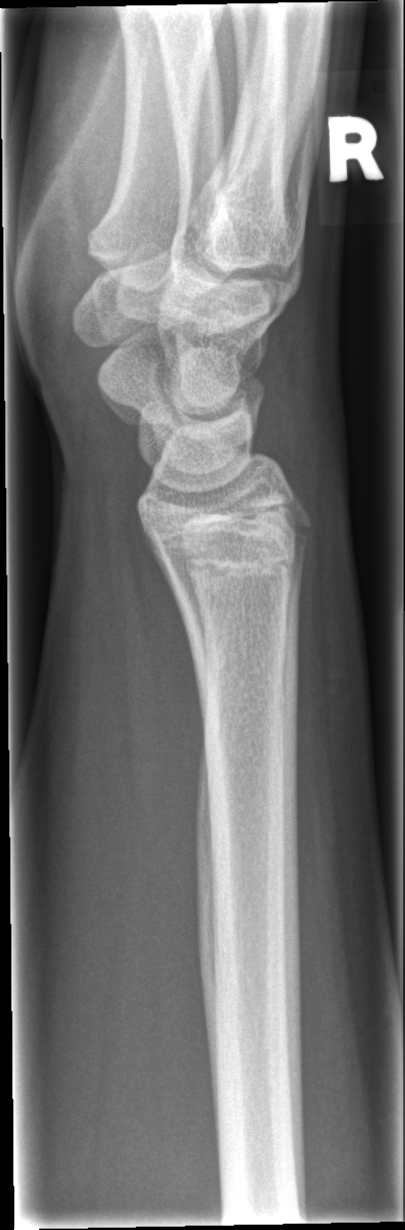
Right wrist XR, lat projection, pediatric patient (girl, age 14.5), initial study
Fx: none.